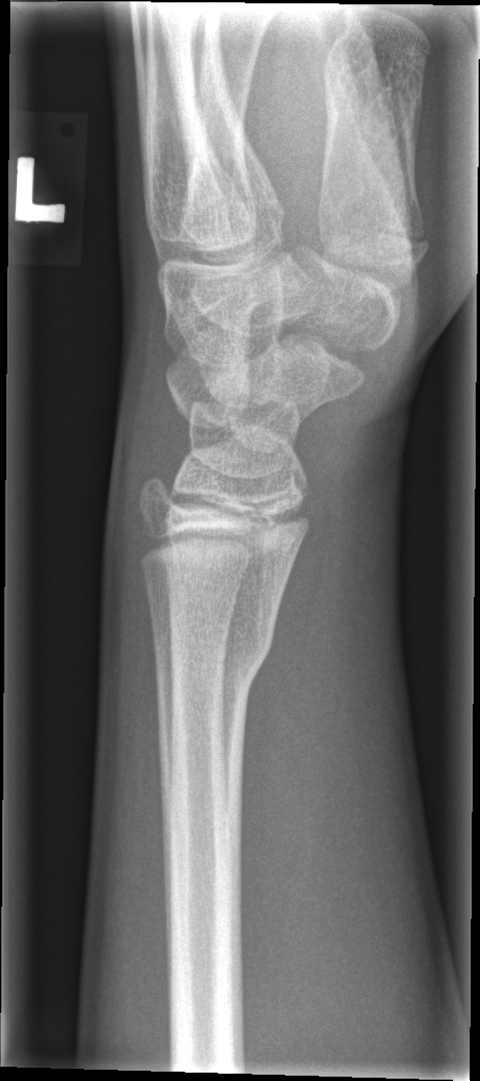 Left plain radiograph of the wrist · lat view
Fx = 1 @ [x1=151, y1=611, x2=282, y2=705]